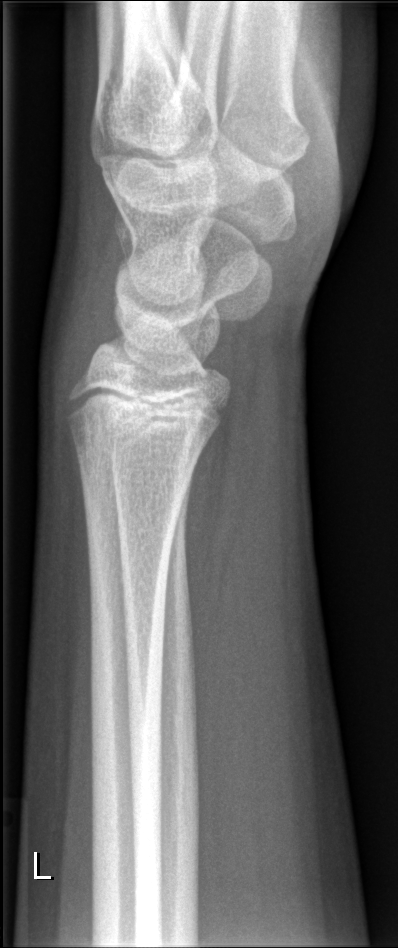
Lateral view · left wrist XR · presentation radiograph —
FINDINGS: Fracture: none labeled.